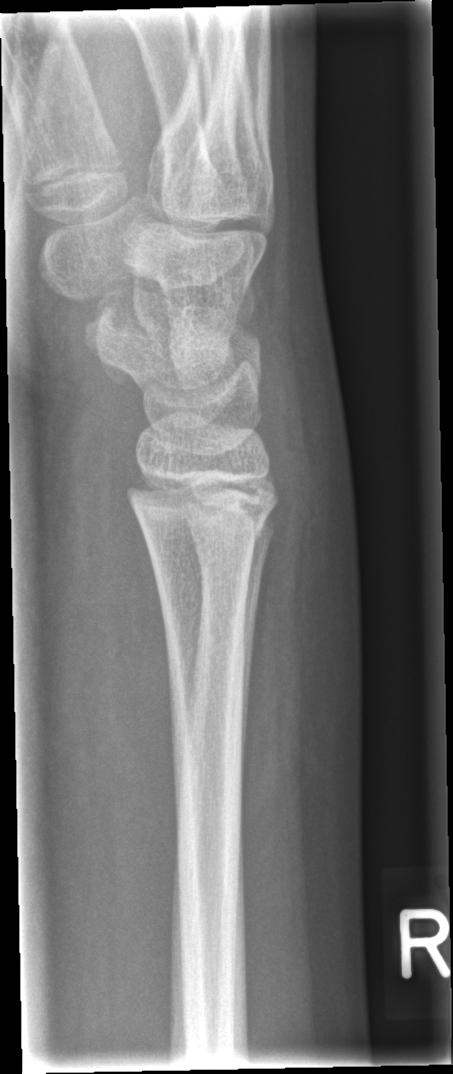 Right wrist radiograph, lat, male, 10.9 yo, initial study, image width 65.2 mm
Coordinates are [x1, y1, x2, y2] in image pixels. Fracture classified AO/OTA 23r-E/2.1. Fracture: (123, 468, 283, 544). One soft-tissue finding at (265, 327, 366, 582).